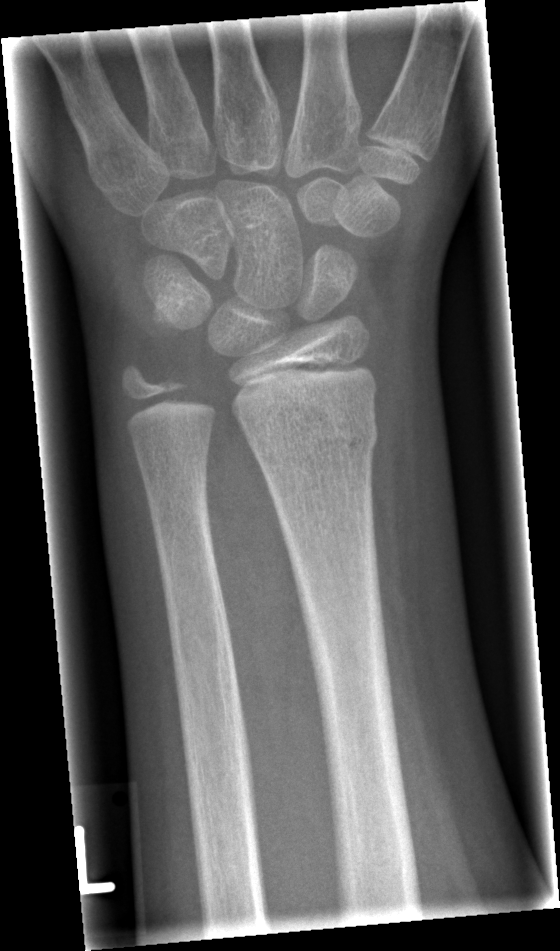

Left wrist X-ray | frontal | girl, 9.4 yo | initial study
(boxes as x1,y1,x2,y2 (top-left / bottom-right, pixel units))
AO classification = 23r-M/2.1
Fx = (left=243, top=400, right=381, bottom=458)